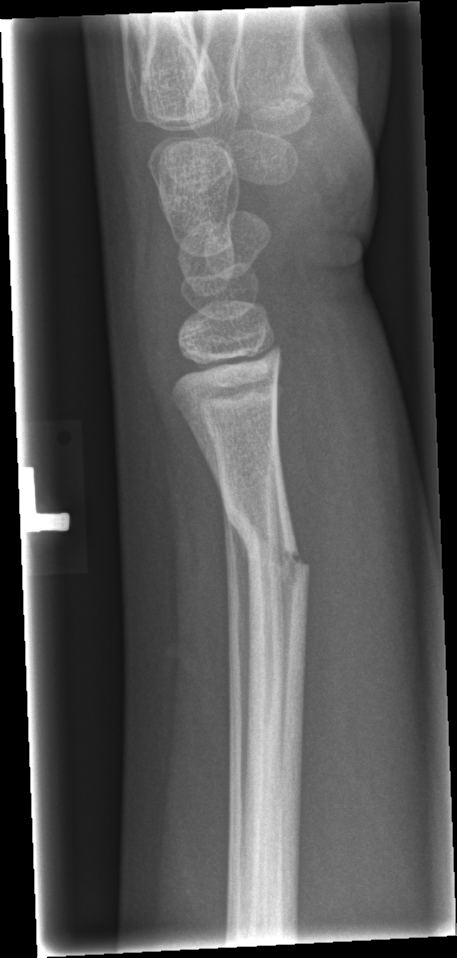

Left wrist plain film, lat:
Findings: (bounding boxes in image-pixel xyxy) Fracture identified at <220,504>-<313,591>. Fracture classified AO/OTA 23r-M/3.1; 23u-M/2.1. Pronator quadratus fat-pad sign: <274,329>-<349,665>.